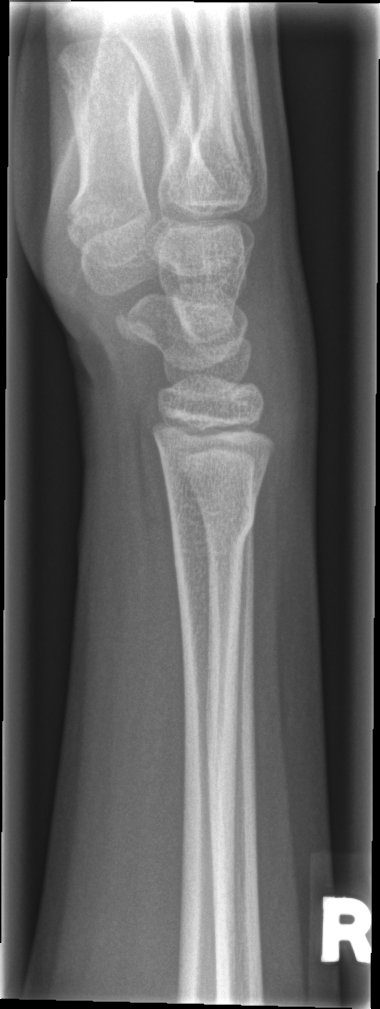

Lateral projection; R wrist plain film; pediatric patient (female, age 8.5); 380 by 1009 pixels —
Fx: 165 498 260 554. Fracture classified AO/OTA 23r-M/2.1.